Right wrist plain film, posteroanterior view, boy, 5.3 yo.

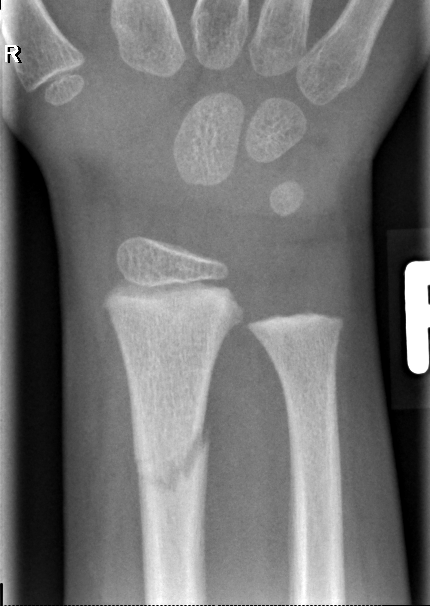

Findings: (coordinates are [x1, y1, x2, y2] in image pixels) Fx — 134,419,212,501. Fracture classified AO/OTA 23r-M/3.1.